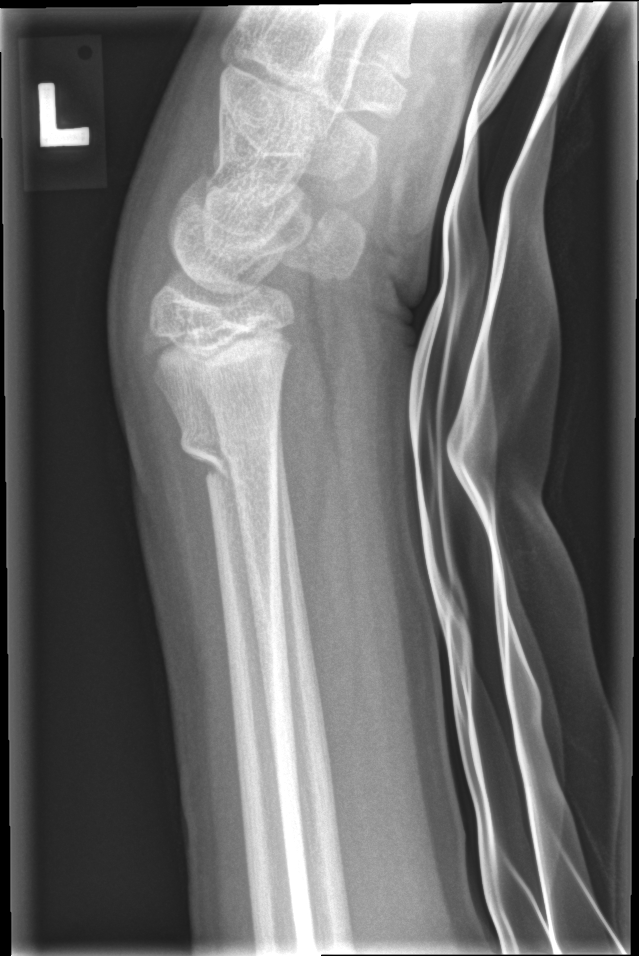

Lateral projection, left pediatric wrist radiograph.
Q: Any fracture seen?
A: Fx — (177, 419, 281, 491)